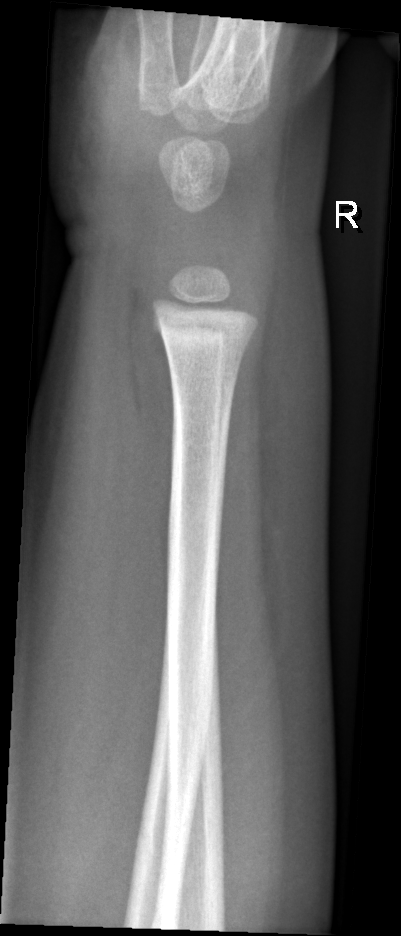
Lat projection, right pediatric wrist radiograph —
{"fracture": "none labeled"}